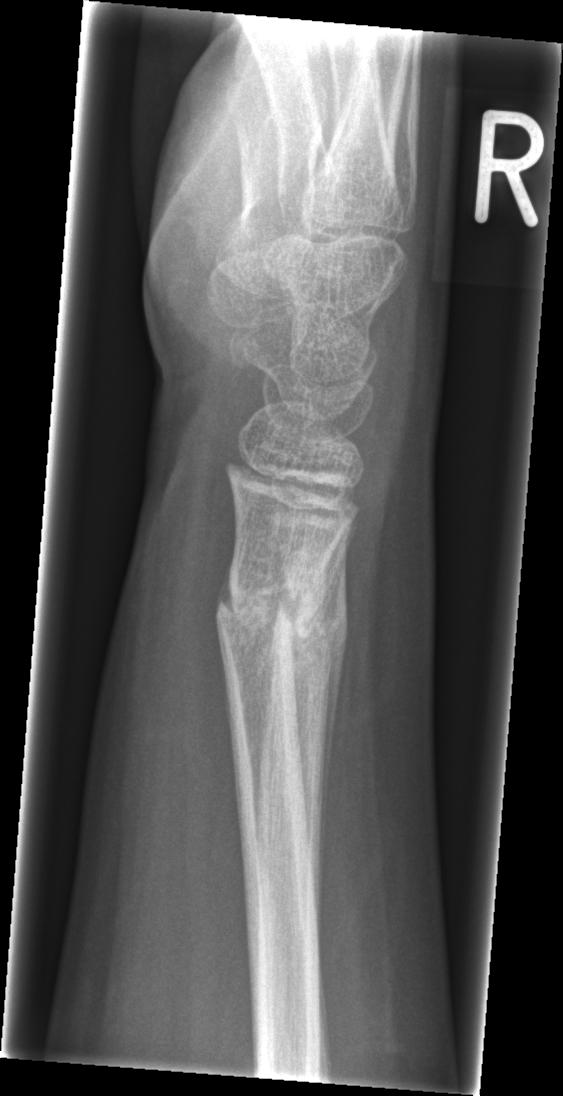
Lateral view | Rt pediatric wrist radiograph | 11.7-year-old boy | detector: Siemens | image size 563x1096.
Fracture: (left=215, top=556, right=349, bottom=675)
AO code: 23-M/3.1
Periosteal thickening: (left=318, top=559, right=346, bottom=857)
Osteopenia: present